PA/AP projection · Rt wrist plain film
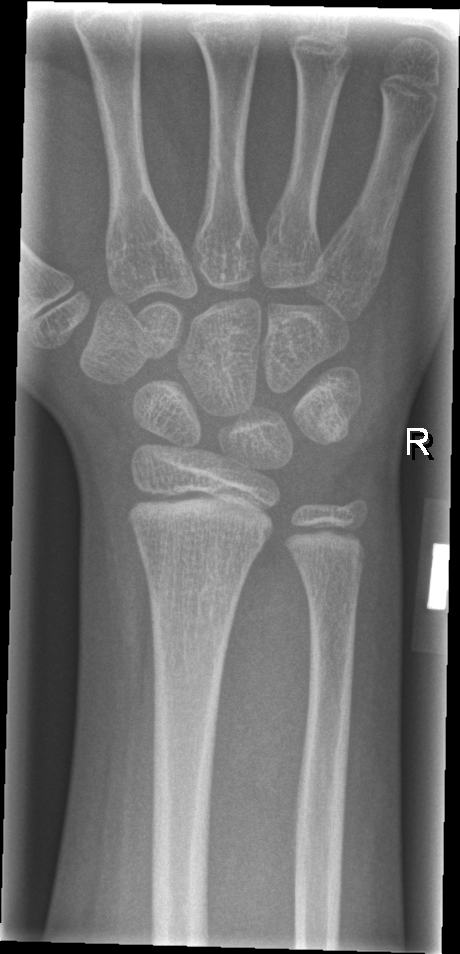 {
  "fracture": "none labeled"
}